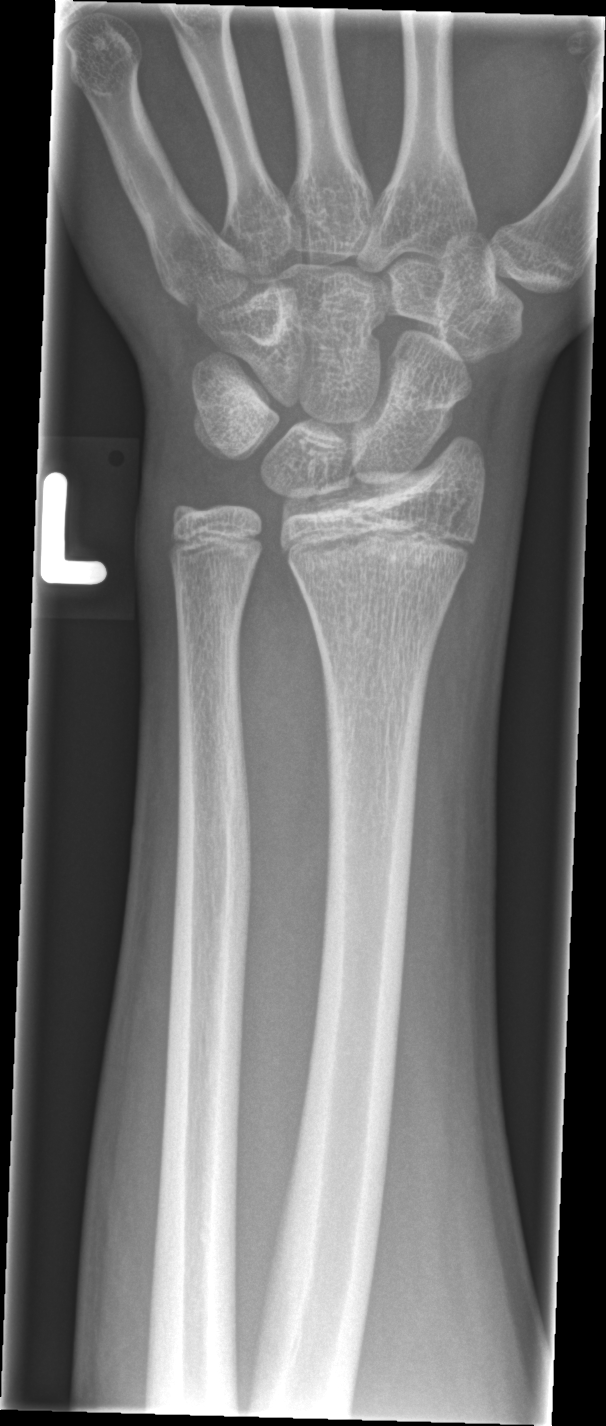 Left wrist radiograph · AP view · 15.8y M
Fracture: none labeled